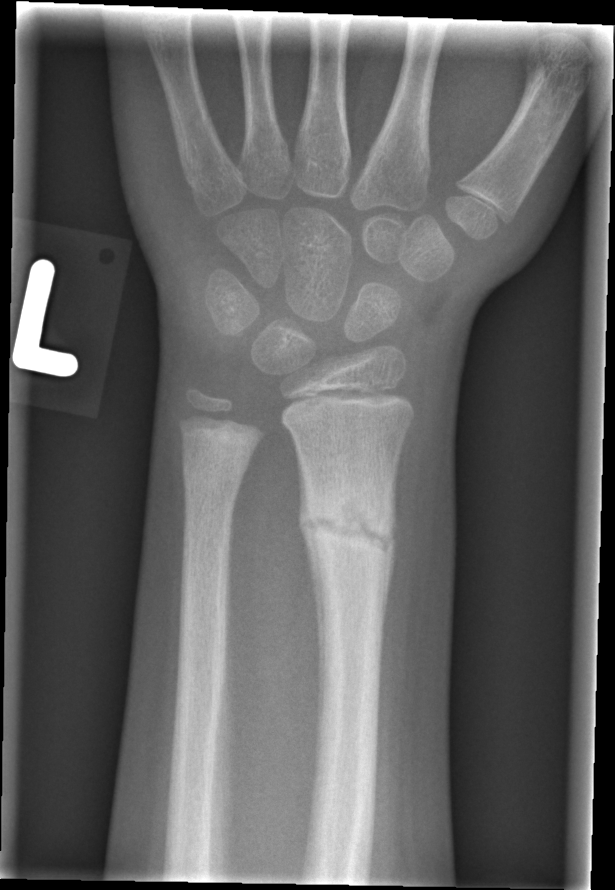

Frontal view · left wrist X-ray · 6.4y F —
(coordinates are [x1, y1, x2, y2] in image pixels)
Q: Bone density?
A: Reduced bone mineral density
Q: Is there periosteal reaction?
A: Periosteal thickening identified at (left=296, top=438, right=326, bottom=741), (left=380, top=472, right=396, bottom=640)
Q: AO code?
A: Fracture classified AO/OTA 23r-M/3.1; 23u-M/2.1
Q: Is there a fracture?
A: Two fractures at (left=296, top=467, right=399, bottom=580); (left=173, top=427, right=256, bottom=512)